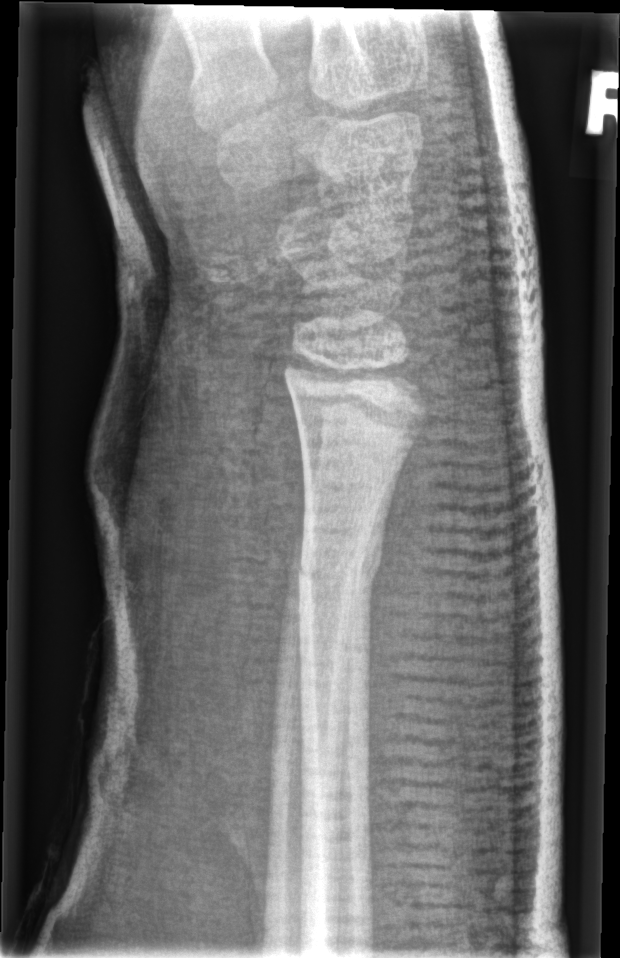

R plain radiograph of the wrist, lateral, age 7.7 y, male, 89.3 mm image width.
(pixel coordinates, top-left origin, xyxy)
Fx: 1 @ <294,513>-<388,601>
AO code: 23r-M/3.1